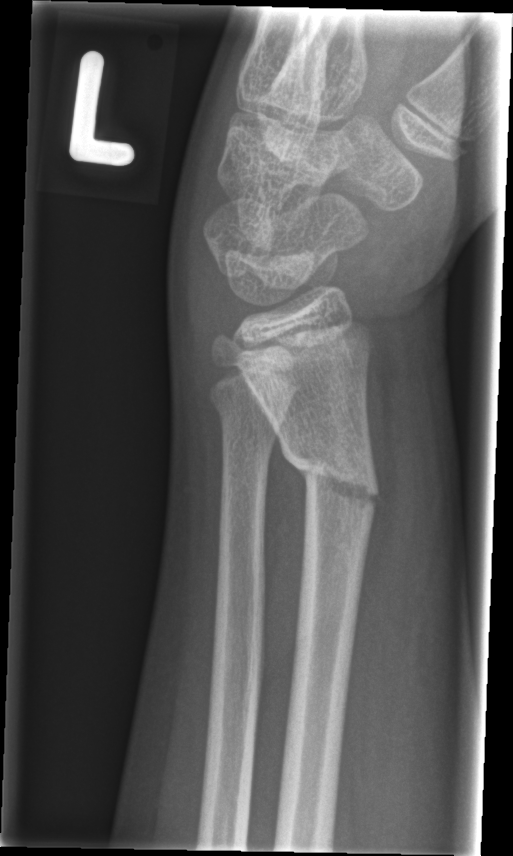 Lat, Lt plain radiograph of the wrist —
(bounding boxes in image-pixel xyxy)
Q: Locate any fractures.
A: Two fractures at <278,436>-<383,517>; <208,381>-<290,455>